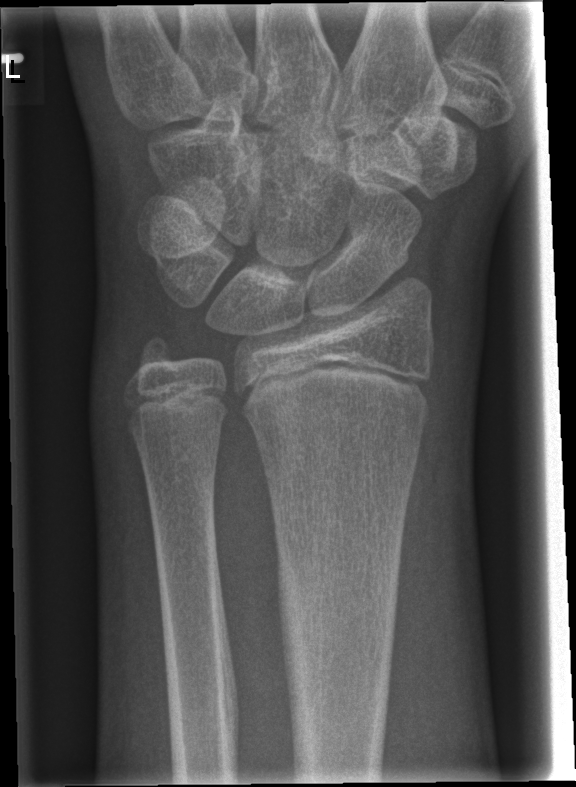 Left wrist plain film; frontal projection; pediatric patient (female, age 13.1); index exam.
fracture: none labeled